Lt wrist radiograph; posteroanterior projection; 8.2-year-old female; subsequent exam —
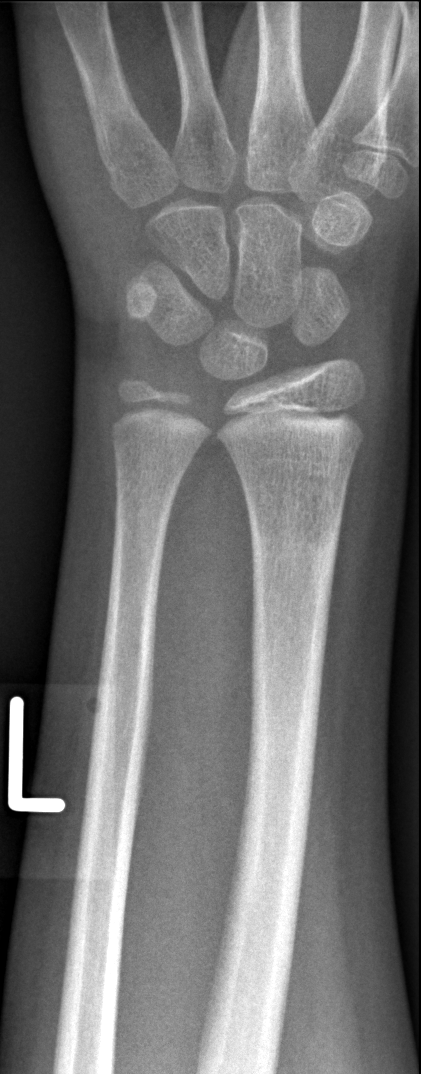 bone fracture: none labeled